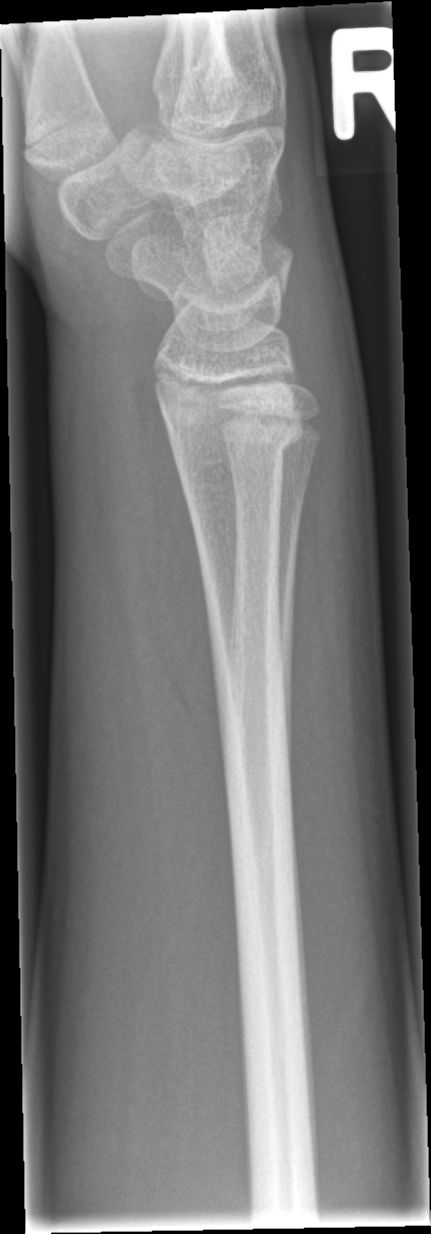

Rt plain radiograph of the wrist; lateral; detector: Siemens; 431 by 1234 pixels —
{"fracture": "1 @ (left=158, top=402, right=307, bottom=469)", "pronatorsign": "1 @ (left=126, top=352, right=230, bottom=788)", "ao": "23r-M/2.1; 23u-E/7"}